Lat | Lt wrist X-ray | detector: Siemens. 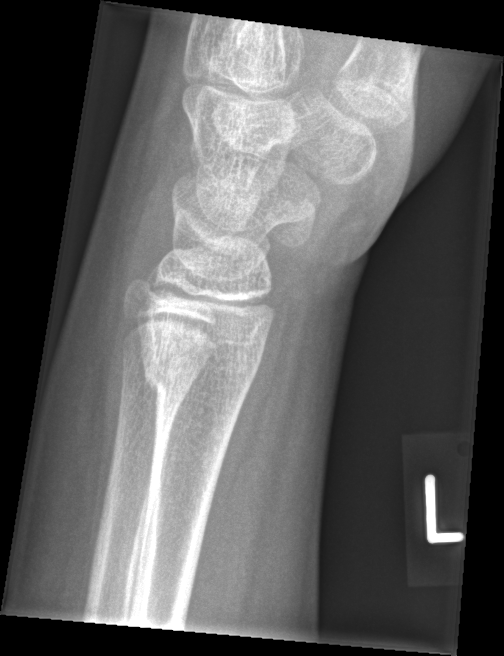 Bone fracture: [x1=136, y1=332, x2=267, y2=402]